Left wrist radiograph; lat projection; 4.6-year-old girl; presentation radiograph — 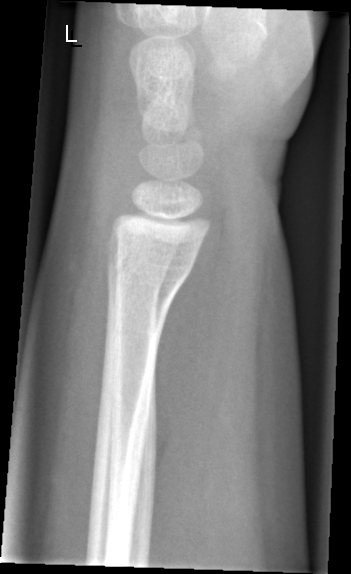
Positive pronator fat-pad sign — [155, 217, 230, 494]. AO/OTA classification: 23-M/2.1. Fx identified at [104, 243, 196, 297].